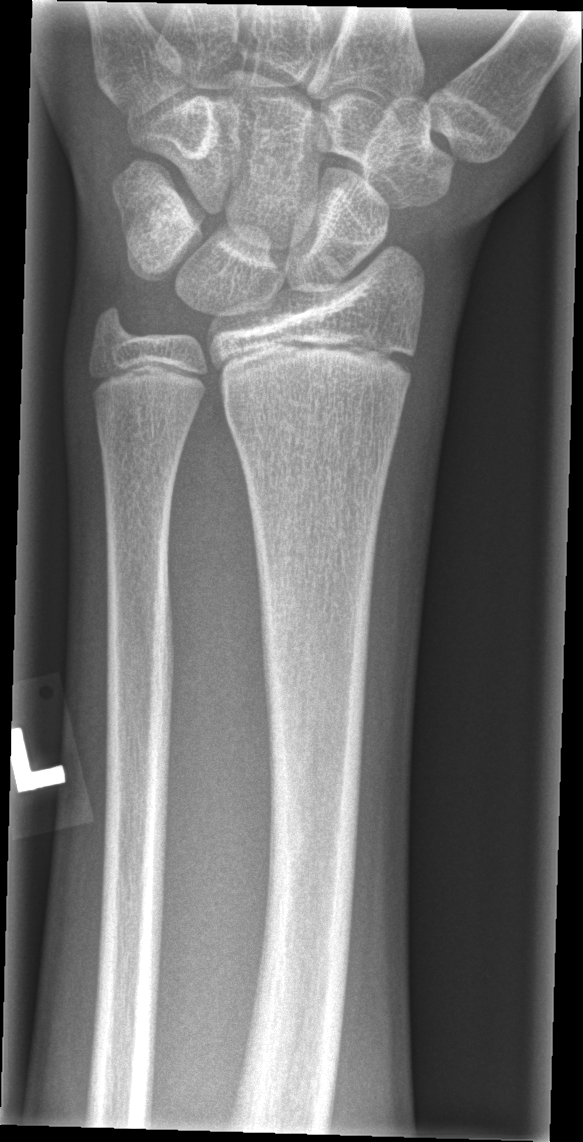 Left wrist XR | PA view | age 12.9 y, girl | initial study | acquired on Siemens.
  fracture: none labeled